Frontal projection · right wrist plain film · 7.1-year-old girl: 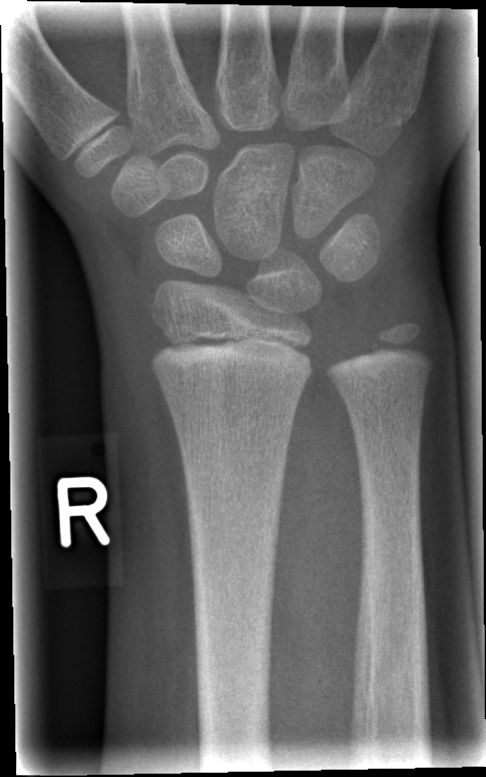 Fracture = none labeled